R plain radiograph of the wrist · lateral projection · detector: Siemens.

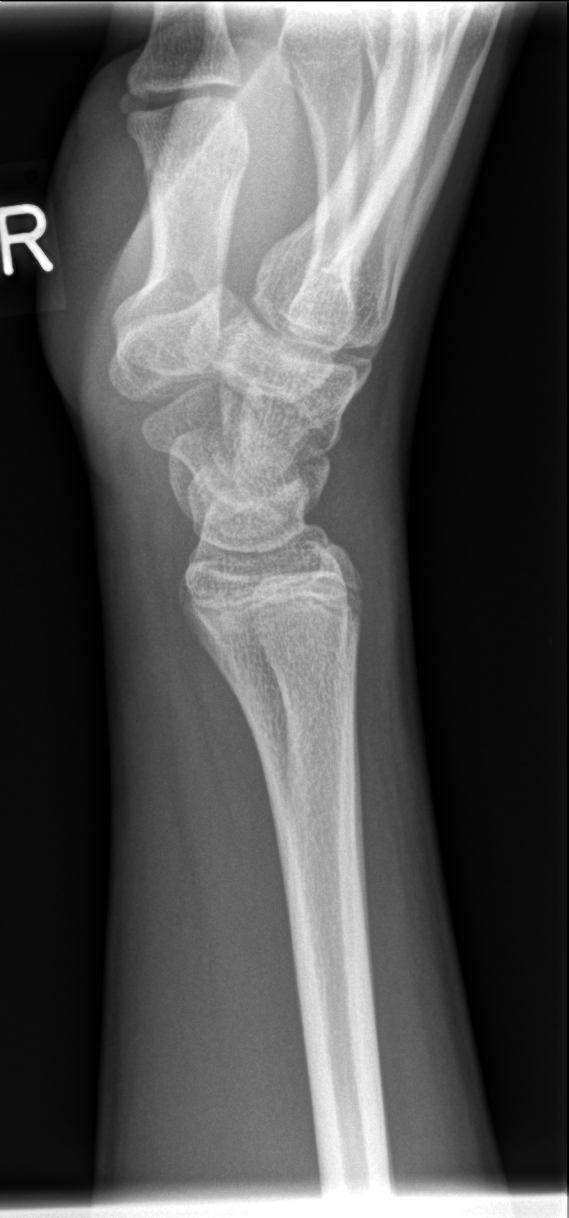
fracture: none labeled